Lat view, left wrist plain film, 7.8-year-old male, follow-up study, 411x1084.

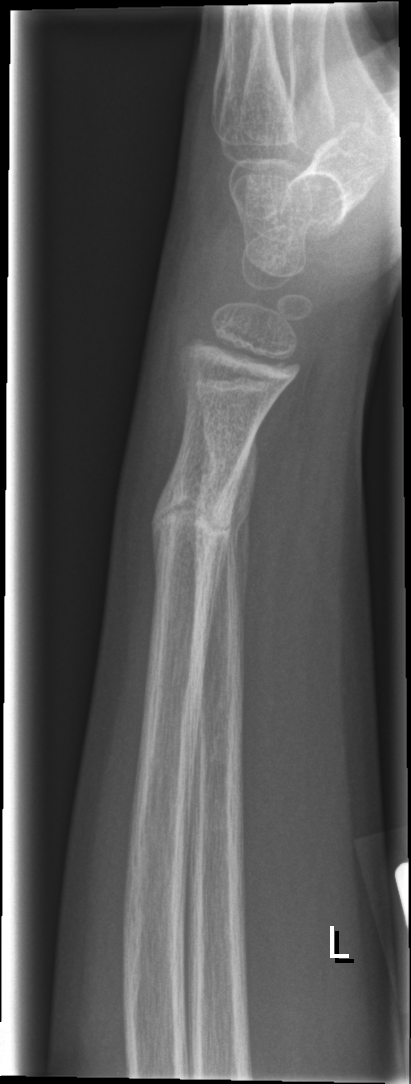
(bounding boxes in image-pixel xyxy)
Bone fracture = (155, 474, 239, 553) (189, 484, 263, 555)
AO classification = 23-M/3.1
Osteopenia = present
Periosteal new bone = 2 @ (150, 471, 172, 597); (234, 512, 250, 638)